Lateral projection · right wrist plain film · image size 535x992 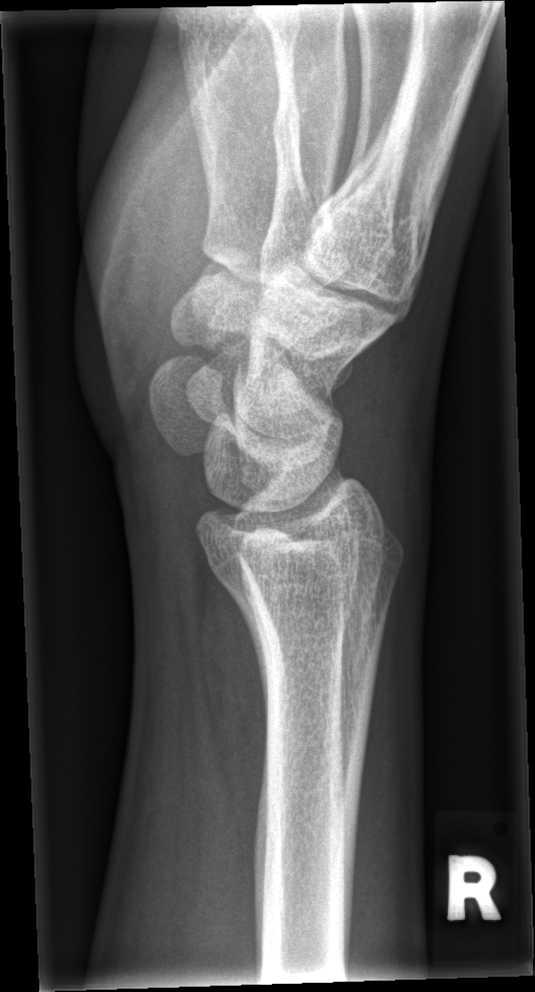
Q: Is there a fracture?
A: No Fx annotated